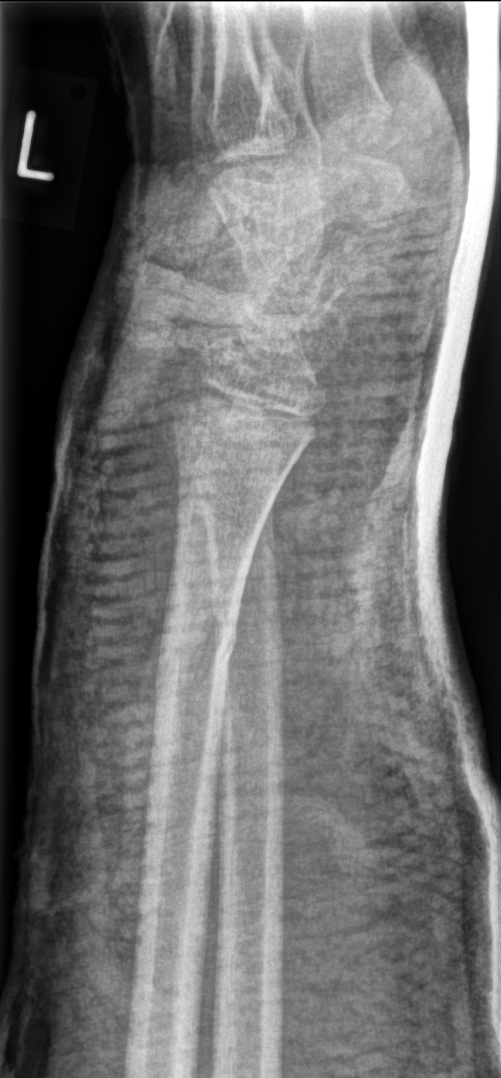 Lt wrist plain film; lat; pediatric patient (boy, age 11.3); follow-up study; cast in situ
* Boxes as x1,y1,x2,y2 (top-left / bottom-right, pixel units).
* Fx: [x1=148, y1=604, x2=244, y2=705].